Lat view | Lt wrist radiograph | initial study | Siemens

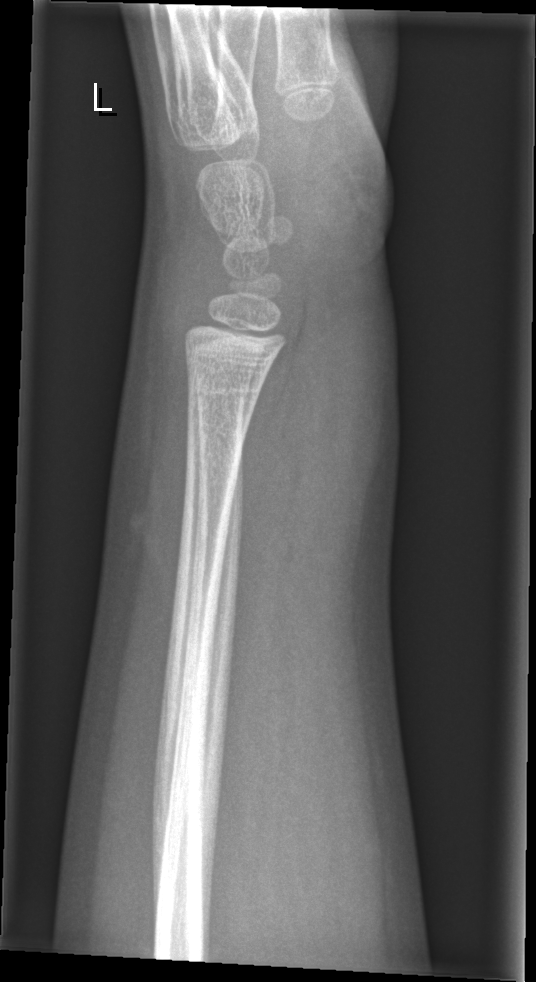

One soft-tissue finding at (269, 207, 402, 591). Fx: none.